Lat view; left wrist plain film; index exam; image 76.3 mm wide; image size 530x966: 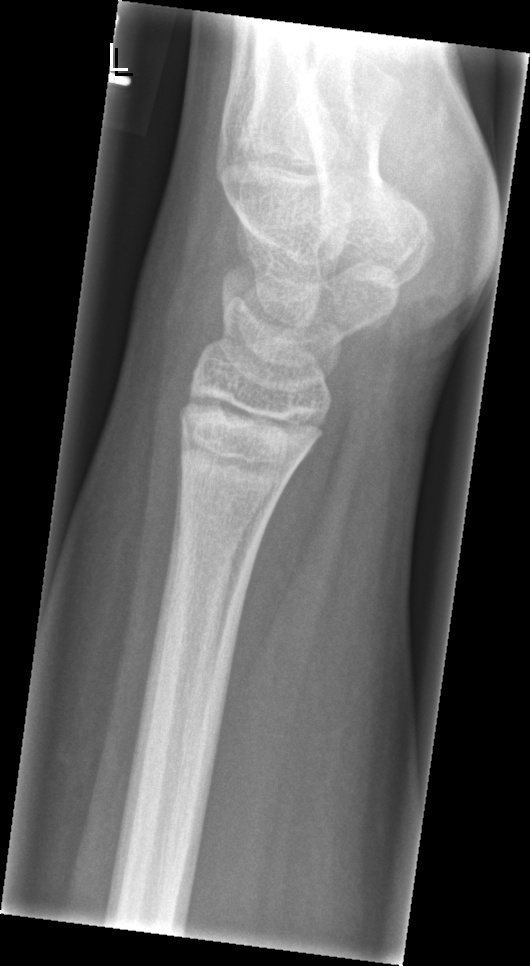
Fx: none labeled